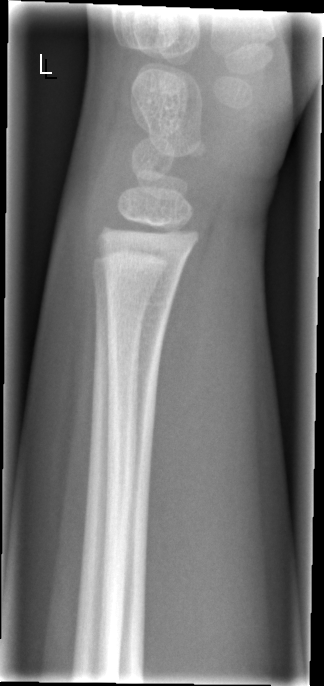

L plain radiograph of the wrist, lat view, 4.4-year-old female.
bone fracture: none labeled